L wrist XR, frontal view:
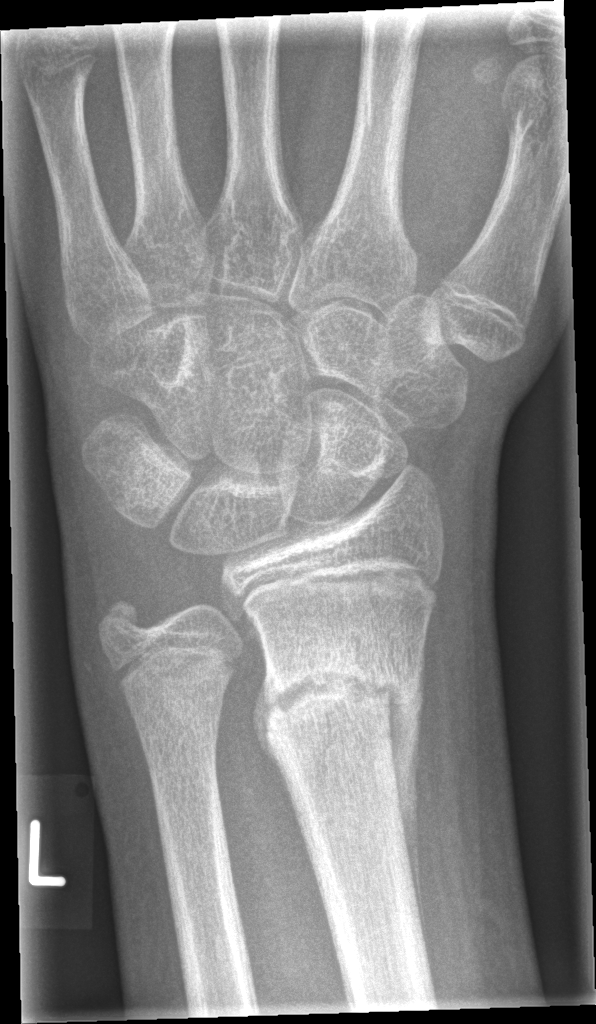 fracture = 2 @ 257 627 423 743
  92 592 149 649
periosteal reaction = 2 @ 383 678 429 926 | 252 683 274 761
AO classification = 23r-M/3.1; 23u-E/7